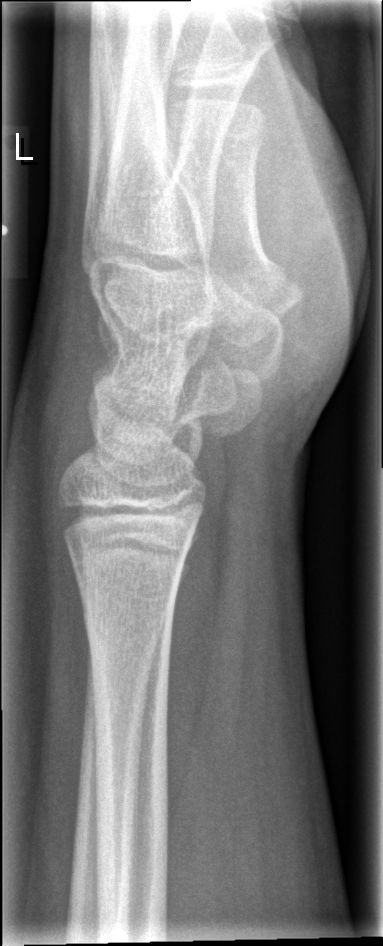 Left wrist plain radiograph of the wrist · lat.
• Fracture: none labeled.